Lateral projection; left wrist X-ray; 13.5-year-old boy; detector: Siemens
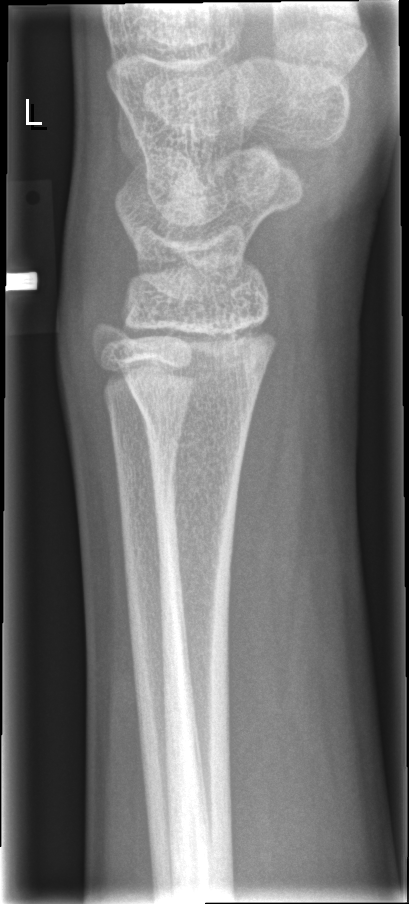 Bounding boxes in image-pixel xyxy. One Fx at bbox(123, 371, 263, 455).